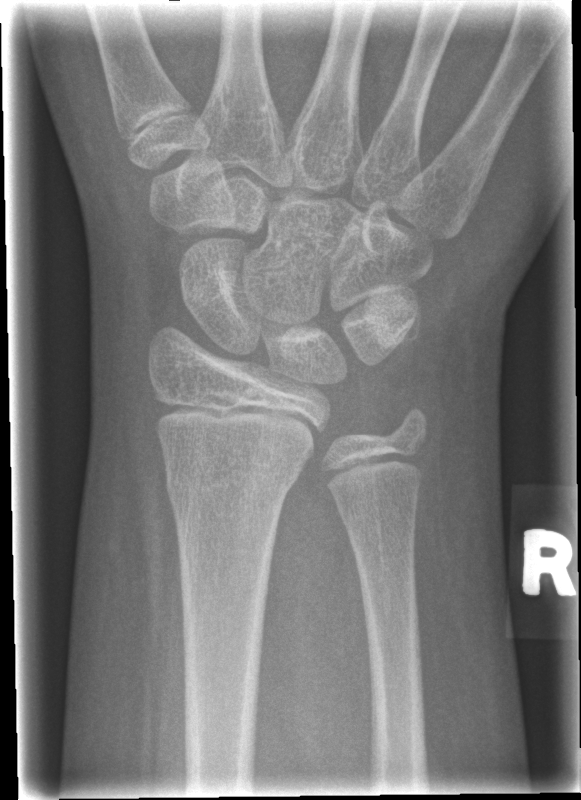 Right wrist plain radiograph of the wrist | AP | 83.7 mm image width
FINDINGS — AO code 23r-M/2.1. Fracture identified at 164 448 307 519.